Posteroanterior projection, right wrist X-ray, 10.1y F

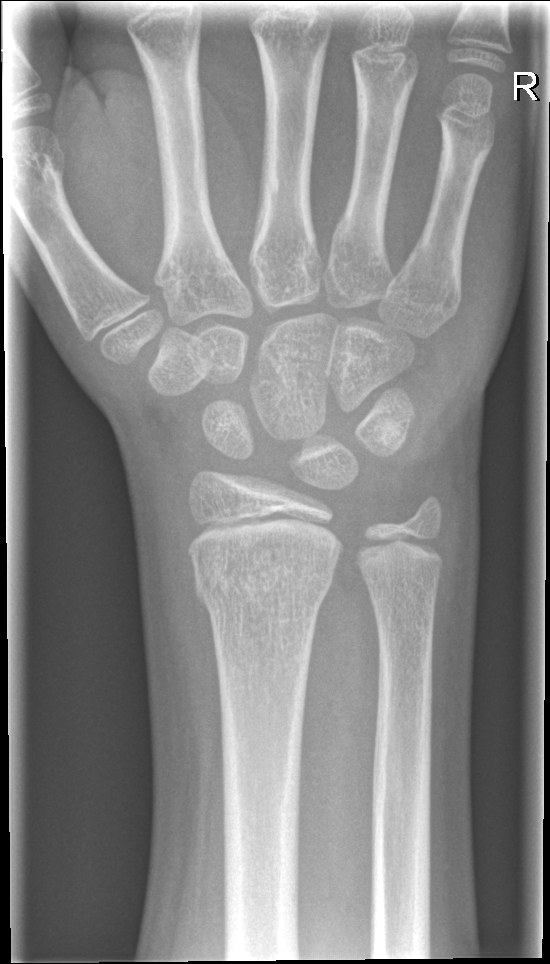
ao: 23r-M/2.1
fracture: 1 @ (left=190, top=555, right=336, bottom=613)